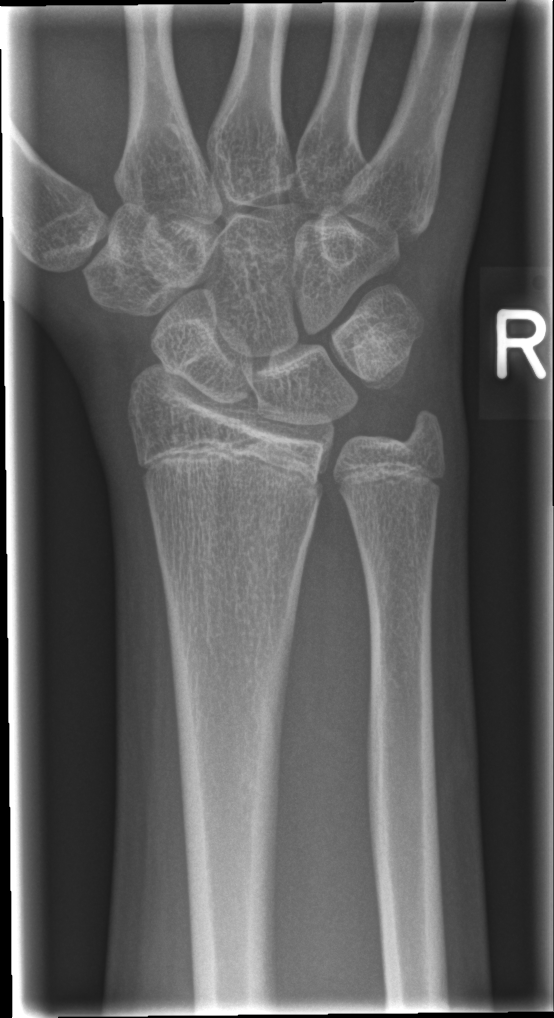 Right wrist XR | posteroanterior view | 15y F | presentation radiograph —
- No Fx annotated.